Rt wrist X-ray | PA/AP projection | 10.7y M:
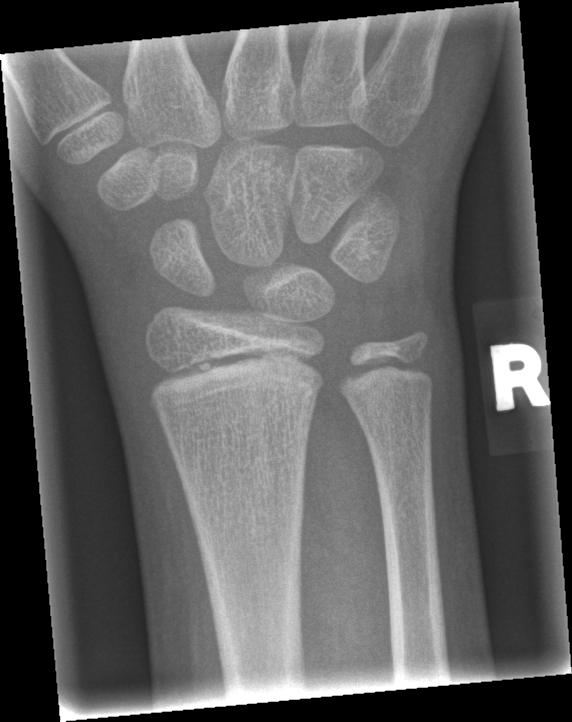

Fracture present but not clearly seen in this view. Fracture classified AO/OTA 23r-M/2.1.